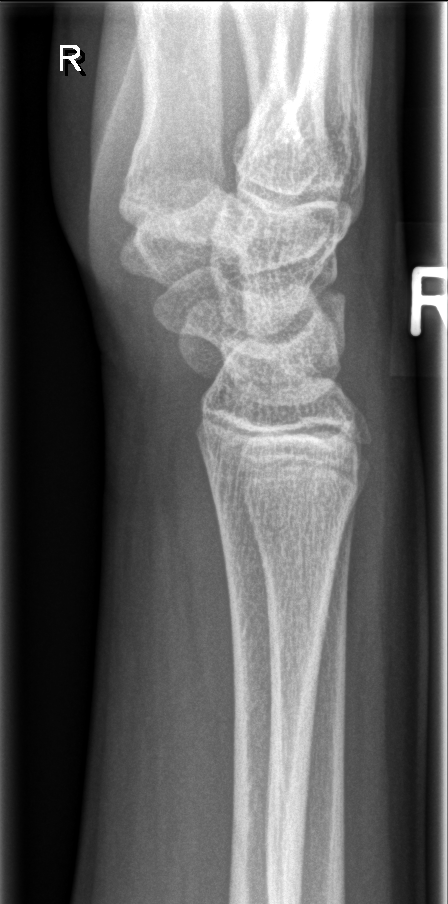
Lateral projection | Rt pediatric wrist radiograph | index exam | findings marked uncertain by the reading radiologist.
• Bounding boxes in image-pixel xyxy.
• One fracture at <212,472>-<370,542>.